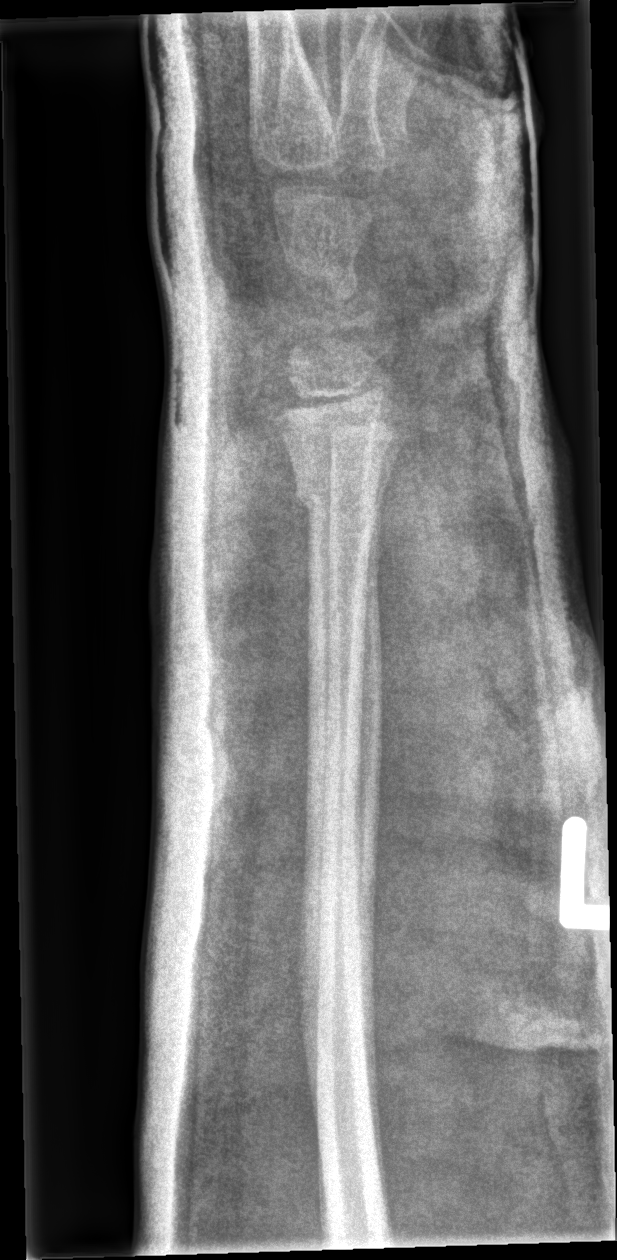

Lateral · L wrist XR · 8.6y M · follow-up study · cast present · 617 by 1260 pixels.
FINDINGS: (coordinates are [x1, y1, x2, y2] in image pixels) Fracture: bbox(292, 468, 391, 528).